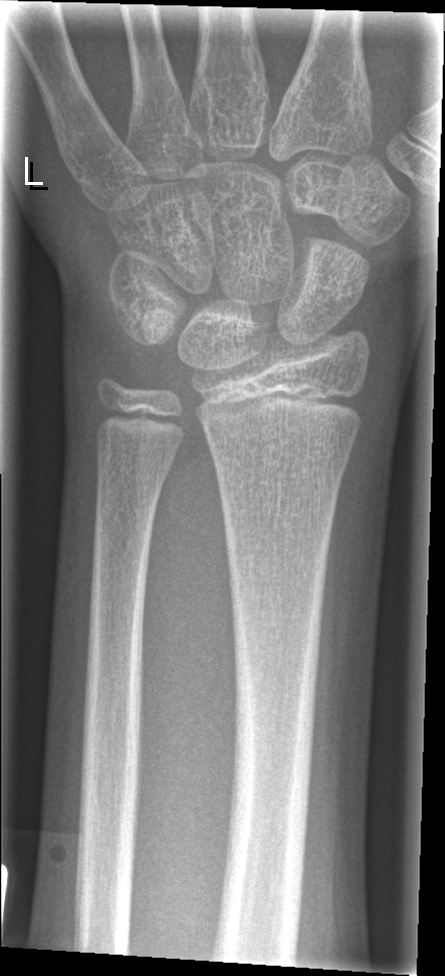

PA/AP view | left wrist X-ray | 9.9-year-old girl | presentation radiograph | image size 445x976
{"fracture": "none labeled"}